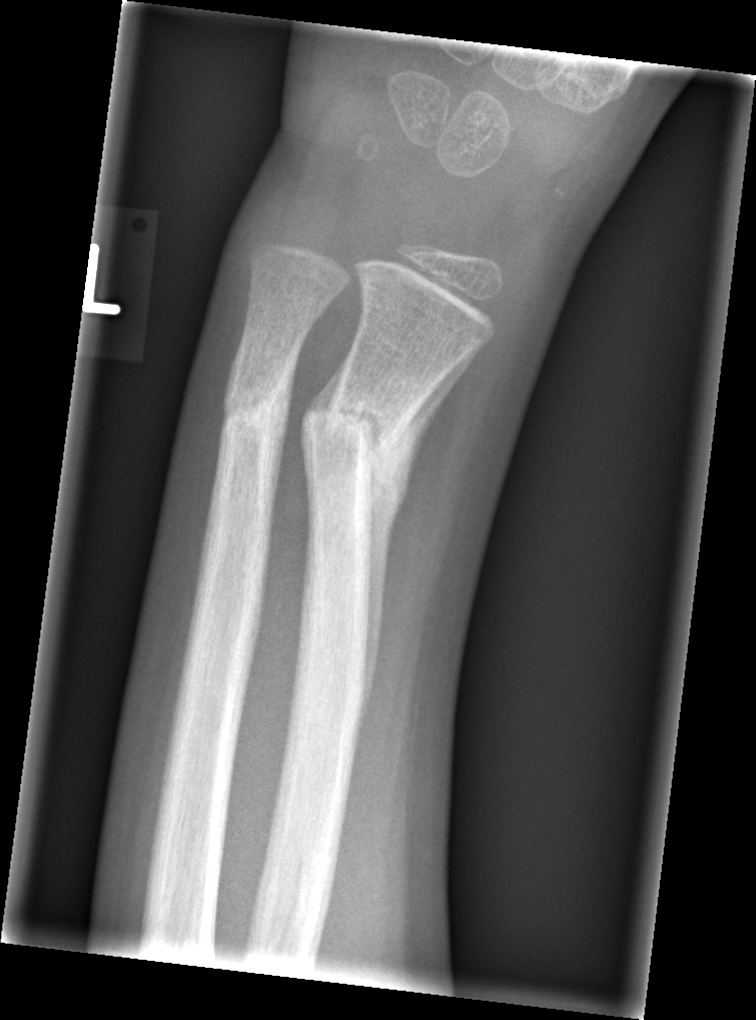

L wrist X-ray · PA/AP · image width 108.9 mm
Findings: (pixel coordinates, top-left origin, xyxy) Osteopenic. Bone fracture identified at (296, 386, 399, 479), (222, 377, 287, 430). Periosteal reaction identified at (347, 339, 491, 797), (299, 345, 353, 555).